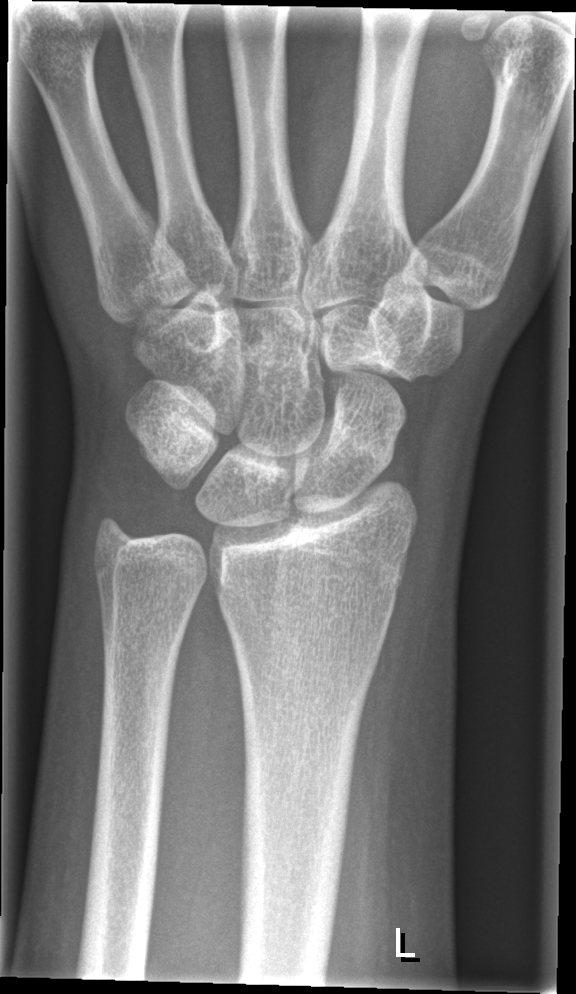

Frontal, L wrist X-ray, pediatric patient (female, age 17.1).
Fx: none labeled